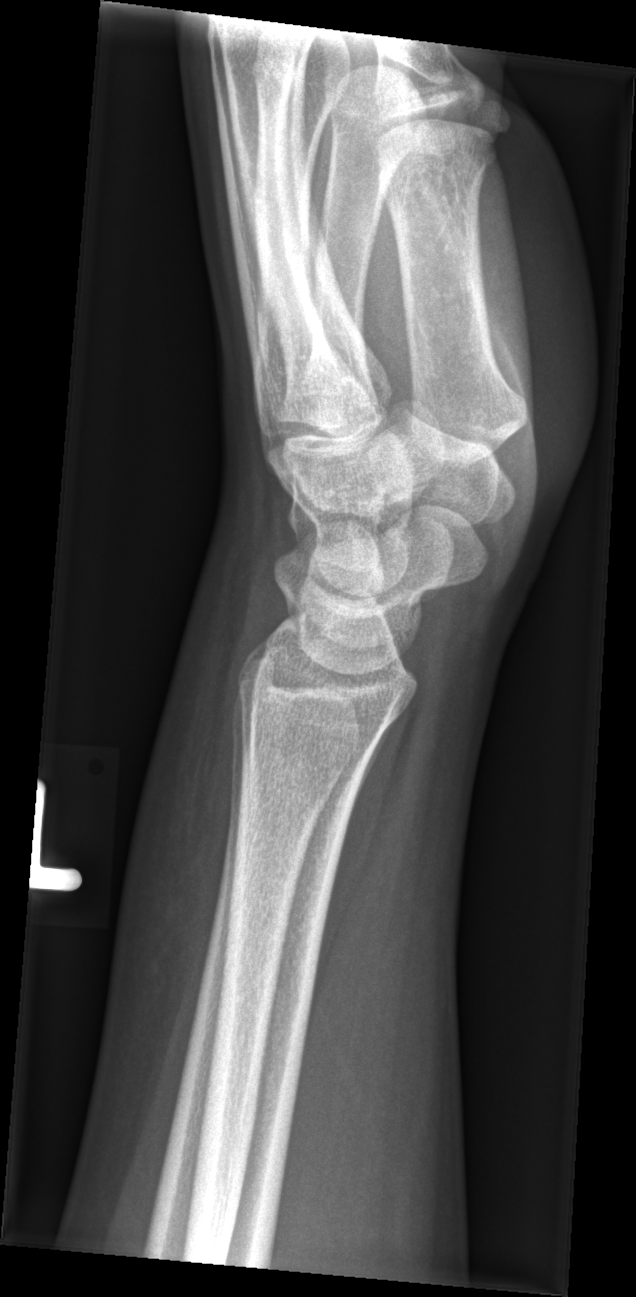
Lateral; L pediatric wrist radiograph:
Boxes as x1,y1,x2,y2 (top-left / bottom-right, pixel units). No fracture bounding box. Soft-tissue finding identified at [121, 649, 239, 988].